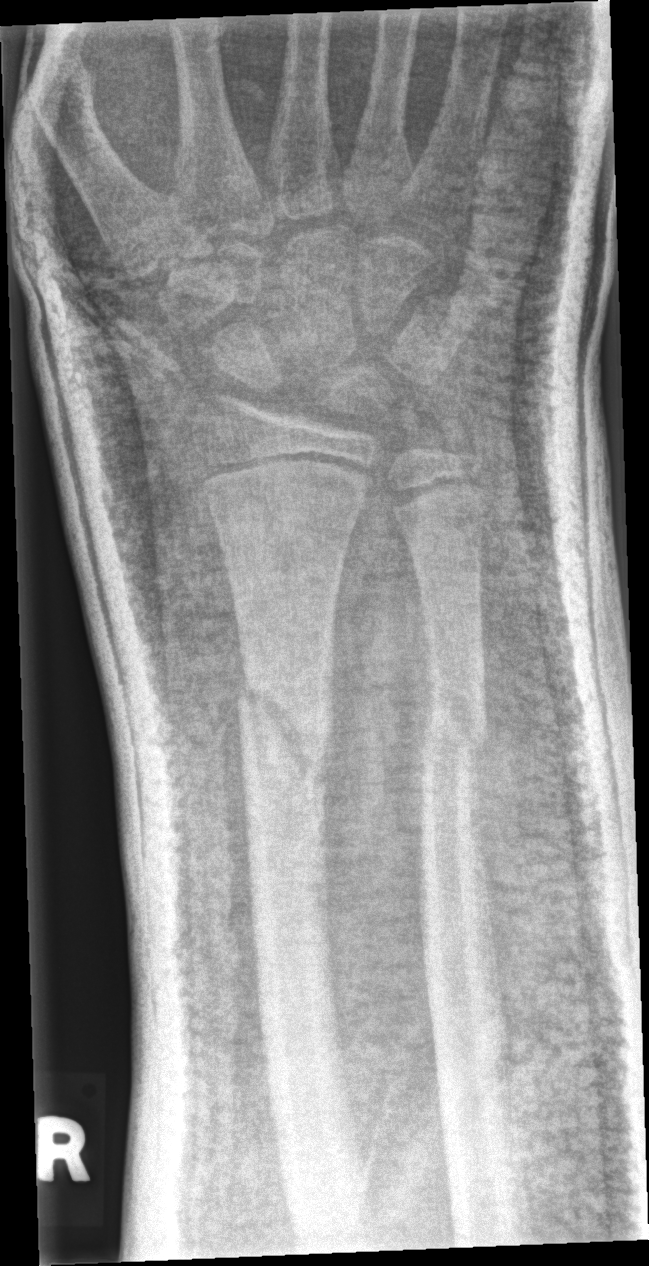 PA/AP view · right wrist XR · 11.1y M:
FINDINGS — Fracture: [232, 653, 340, 809], [416, 677, 493, 777]. AO/OTA classification: 22-D/4.1.